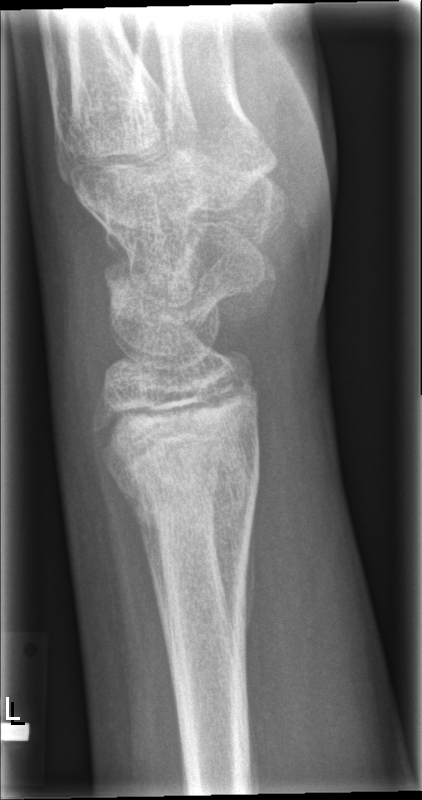
Lat view, left wrist plain film, 10.9-year-old girl, follow-up.
{"fracture": "100,399,264,543", "osteopenia": "present", "ao": "23r-M/3.1; 23u-E/7", "periostealreaction": "242,494,257,687"}